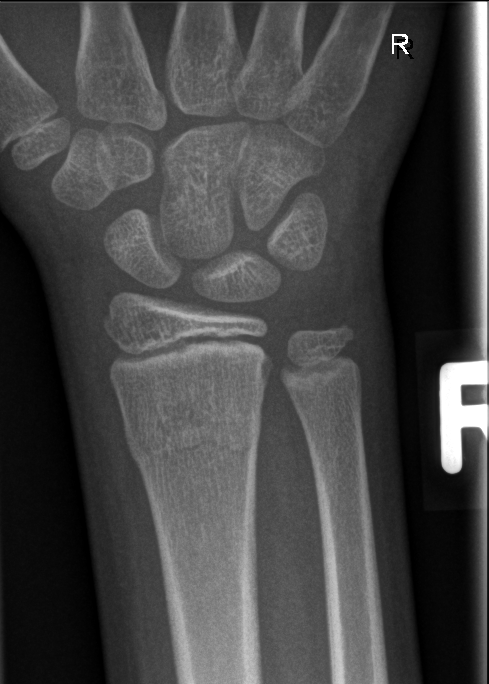 Right pediatric wrist radiograph, frontal projection, 11.1y M, detector: Siemens, image width 70.4 mm, 489 by 684 pixels
Bone fracture — 120 395 265 476.